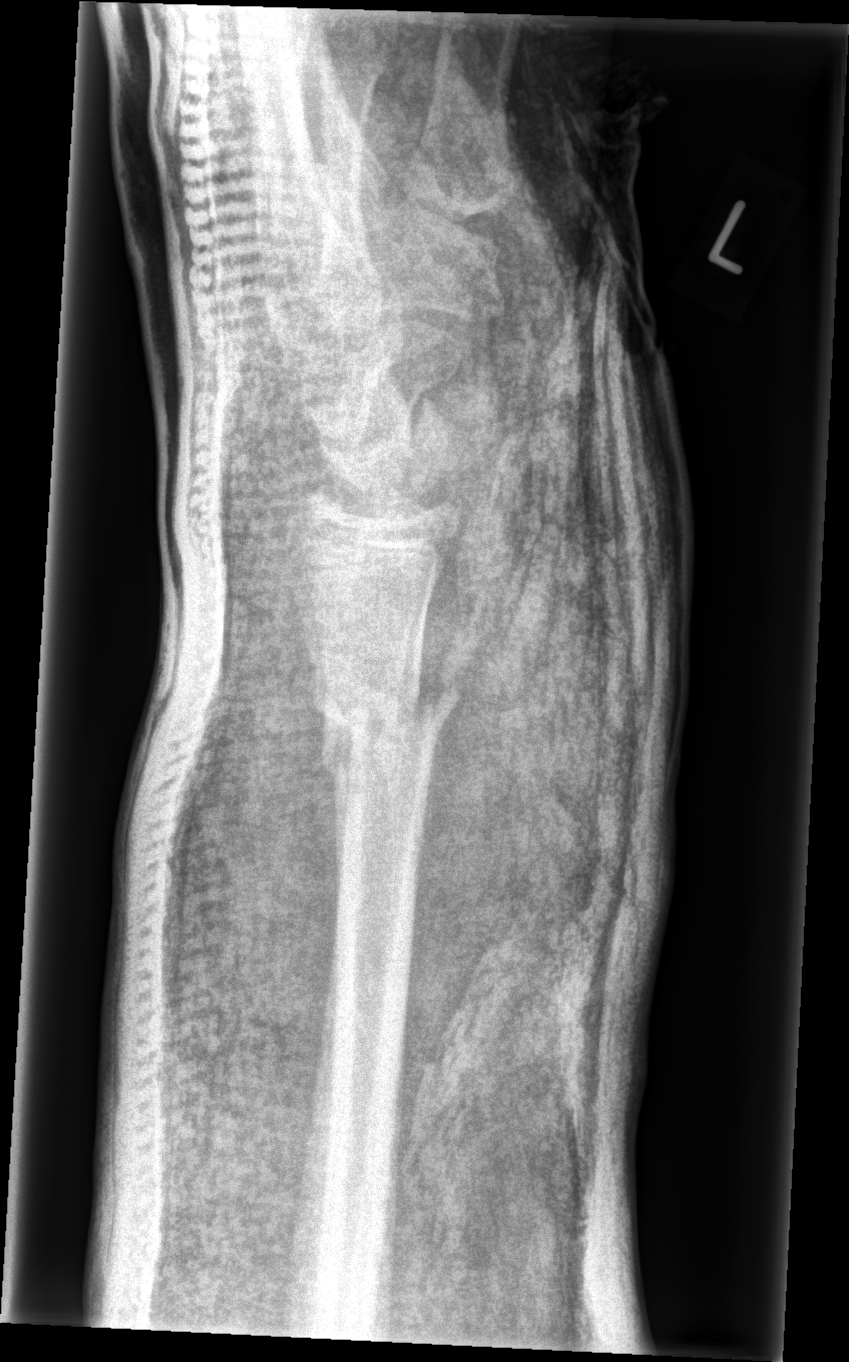 Lat · L wrist XR · follow-up · cast in situ —
FINDINGS: Fracture classified AO/OTA 23-M/3.1; 23u-E/7. Fx: 306 665 461 813.